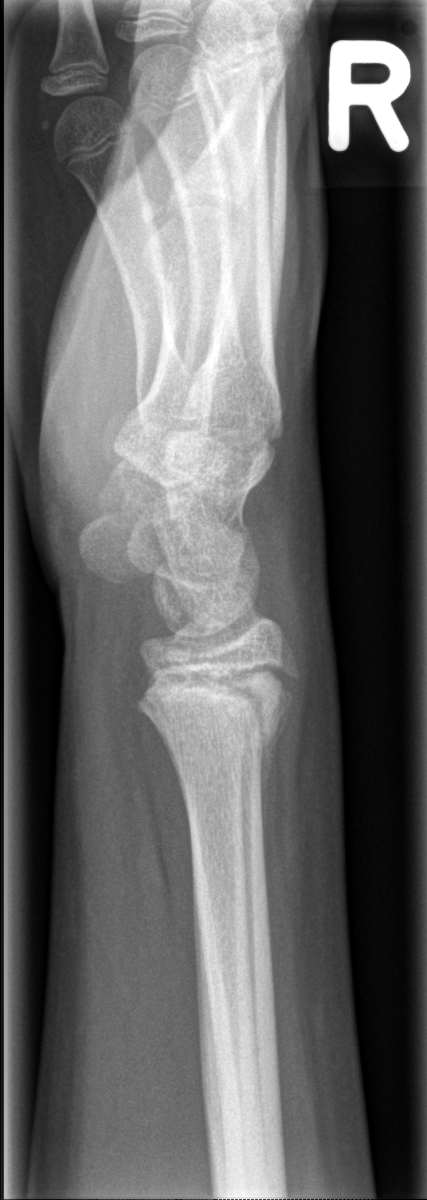 Rt wrist radiograph, lateral view, follow-up, acquired on Siemens.
AO/OTA: 23r-E/2.1; 23u-E/7
Periosteal new bone: 1 @ [256, 692, 293, 866]
Fx: 1 @ [133, 660, 306, 766]